Left wrist XR; lateral projection; 11y M
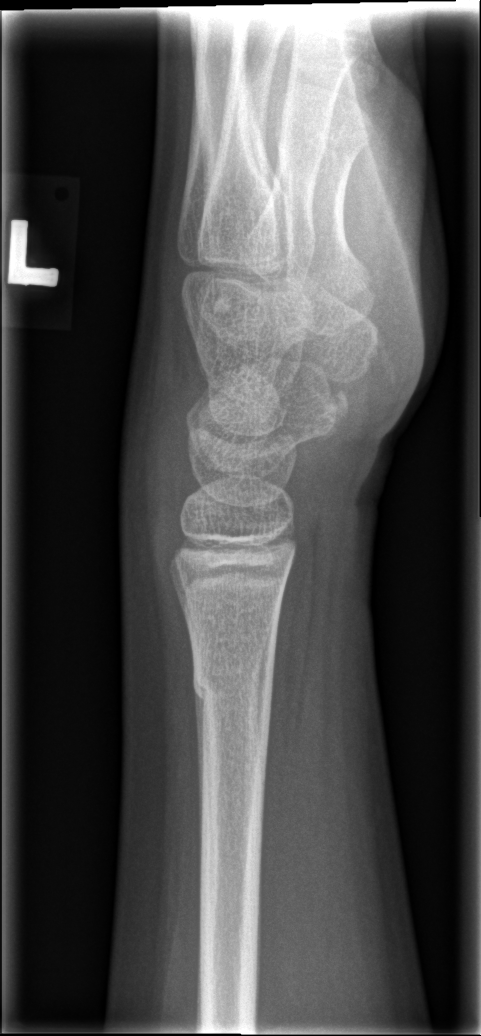 {"ao": "23r-M/2.1", "fracture": "(left=188, top=656, right=280, bottom=714)"}